L pediatric wrist radiograph; lateral; age 7.1 y, boy; cast present; image 72.4 mm wide; 503 x 902 px — 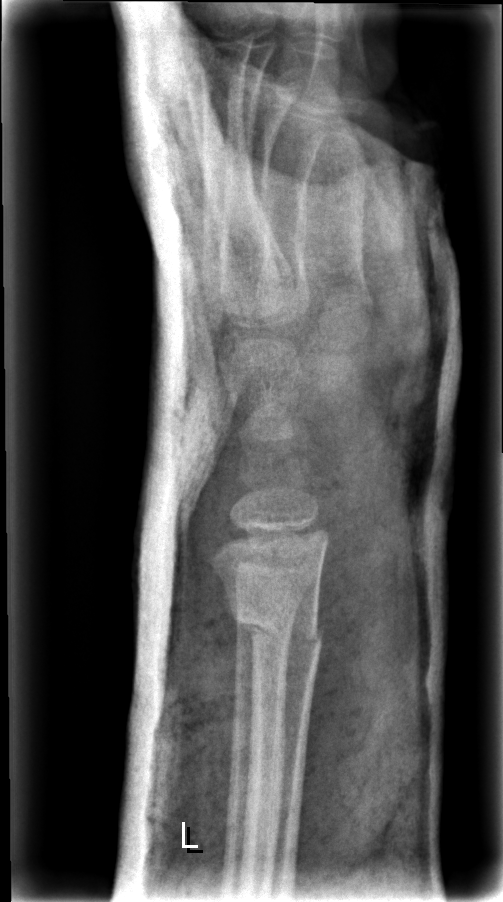
FINDINGS — AO/OTA classification: 23r-M/3.1. One bone fracture at 226 597 326 658.